Lat, L wrist X-ray, Siemens.

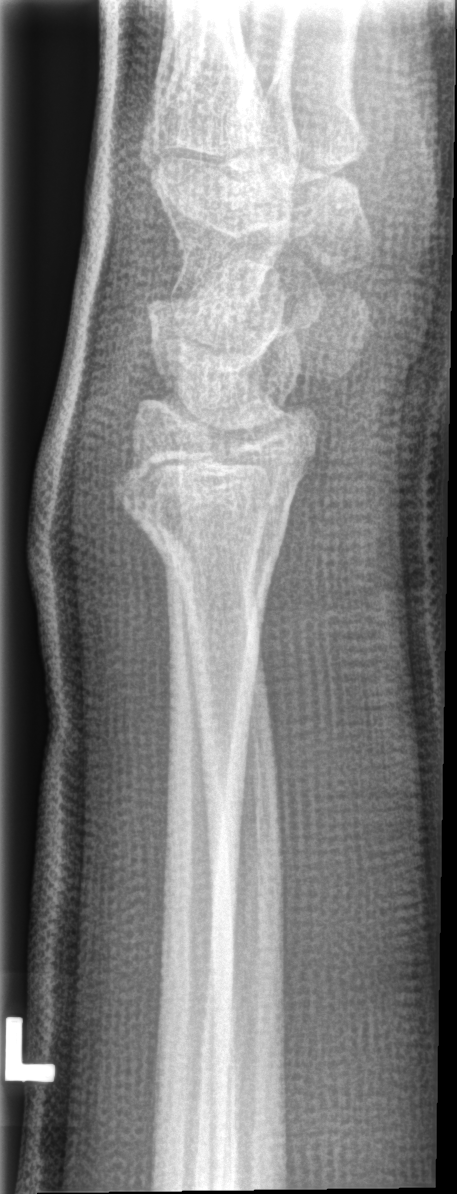

AO code 23r-M/3.1; 23u-E/7. Fracture identified at 104,449,294,578.